AP view · left plain radiograph of the wrist · age 10.9 y, girl · 576 by 833 pixels:
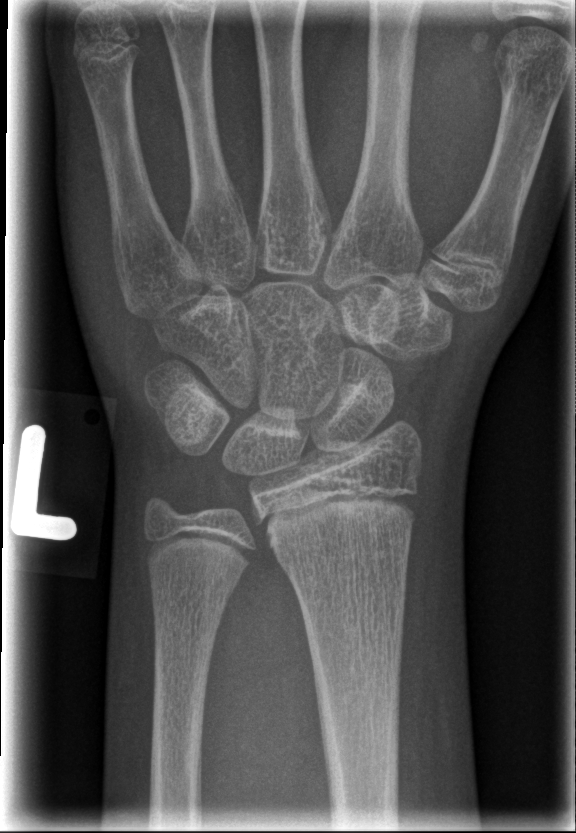
fracture: none labeled